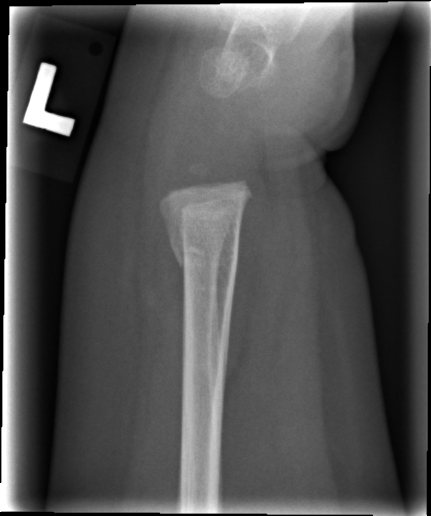 Lat view; Lt plain radiograph of the wrist; initial study.
fracture: (left=171, top=237, right=243, bottom=285)